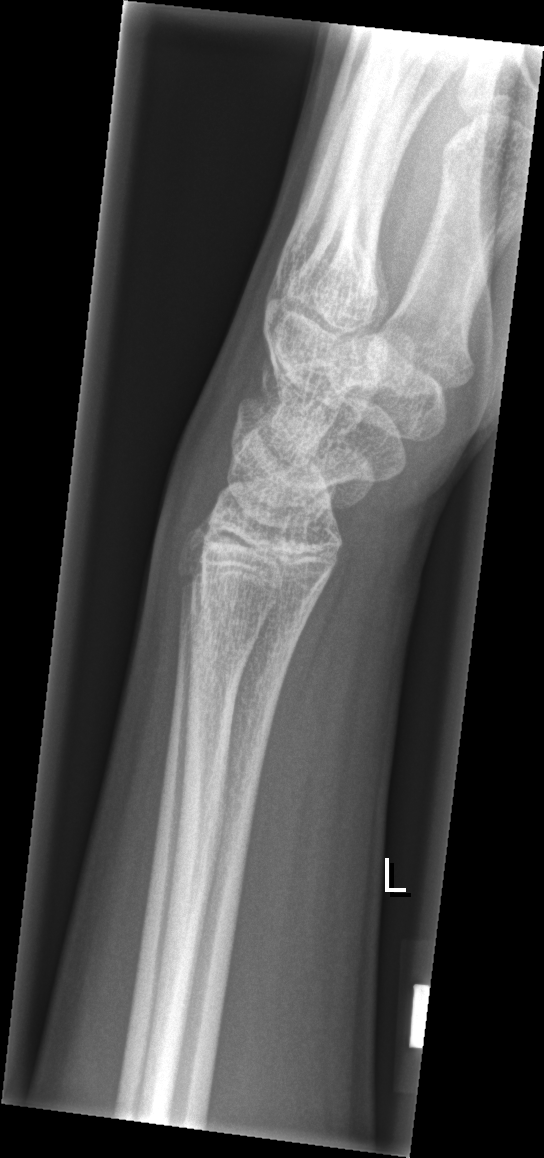

Lat, L wrist radiograph, pediatric patient (girl, age 12.5), image size 544x1158:
Q: Is there a fracture?
A: Fx: none